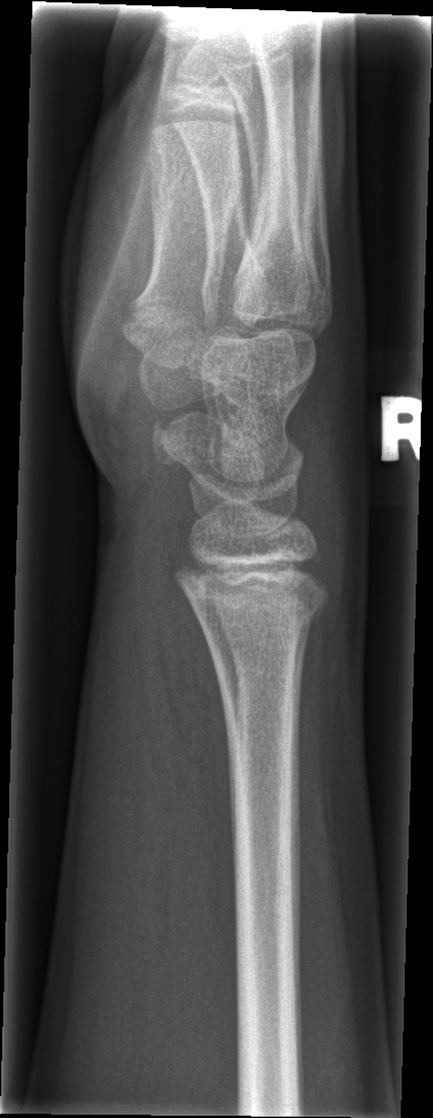 Rt wrist radiograph | lat projection | image size 433x1118.
- AO/OTA classification: 23r-M/2.1.
- Bone fracture — 187 577 335 634.